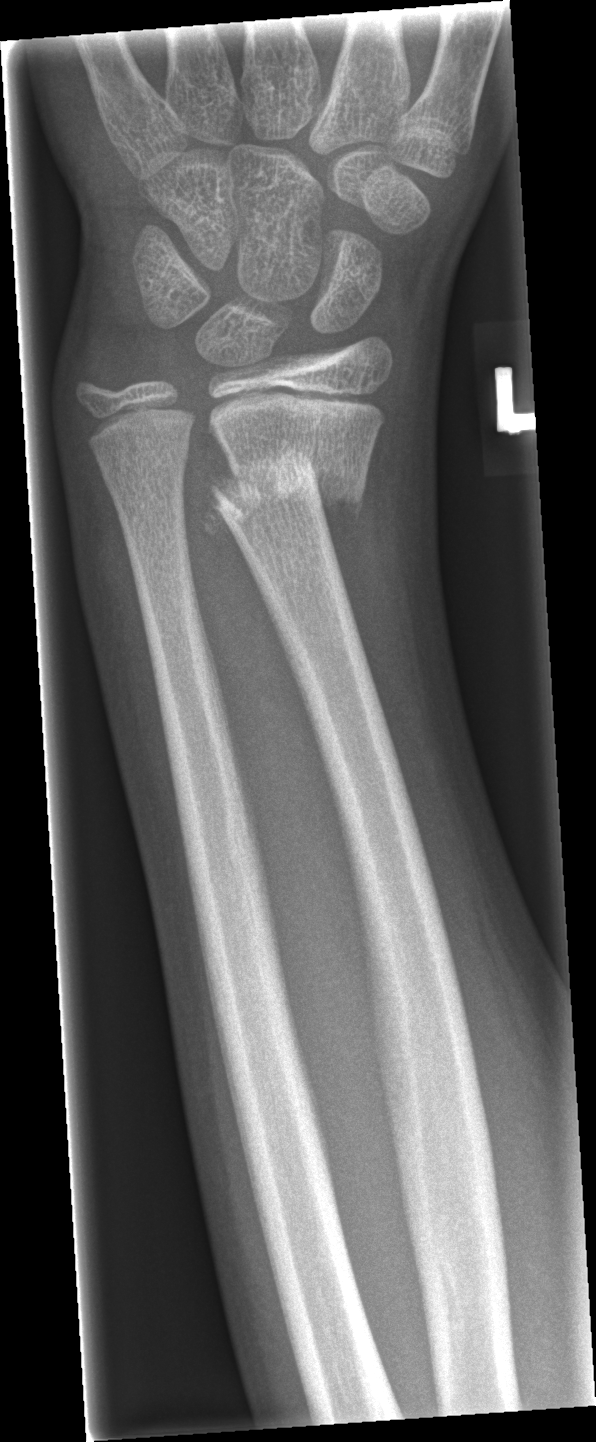 Left plain radiograph of the wrist, AP projection.
- AO/OTA classification: 23r-M/3.1; 23u-M/2.1.
- Bone fracture: (left=199, top=443, right=372, bottom=544) (left=101, top=437, right=192, bottom=497).